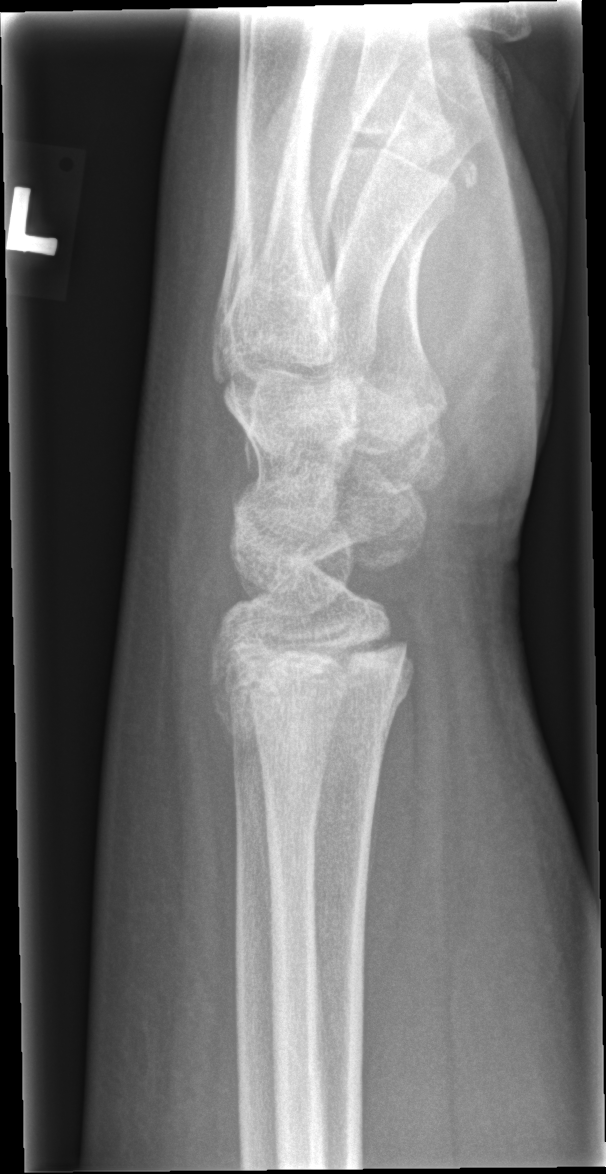

Lat projection | left wrist plain film | 15.7-year-old male | follow-up study | 87.3 mm image width —
(bounding boxes in image-pixel xyxy)
Q: Is there a fracture?
A: One bone fracture at (left=205, top=634, right=417, bottom=752)
Q: AO code?
A: AO code 23r-E/2.1; 23u-E/7